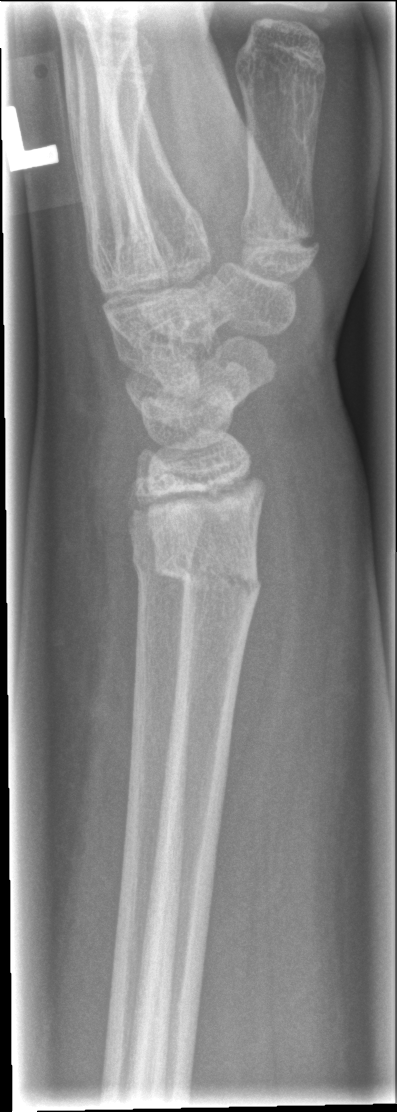 Lt pediatric wrist radiograph | lateral projection | pediatric patient (girl, age 8.9) —
Two bone fractures at 148 539 264 604
  127 532 201 602.